L pediatric wrist radiograph, lat, initial study —

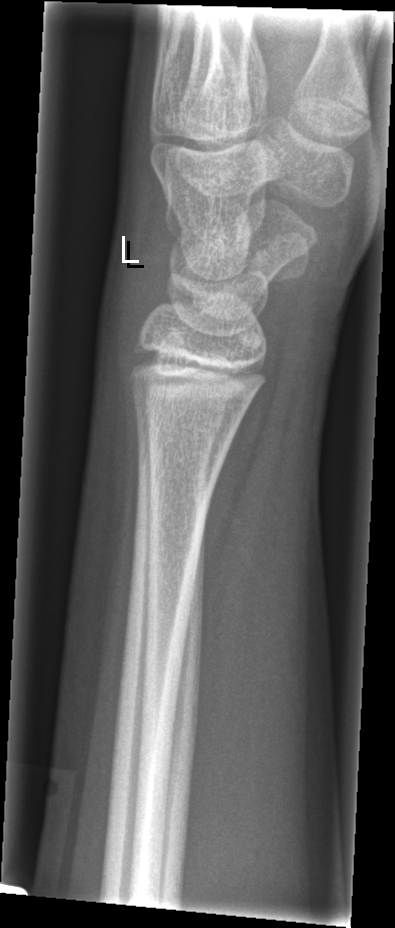
Fracture: none labeled.